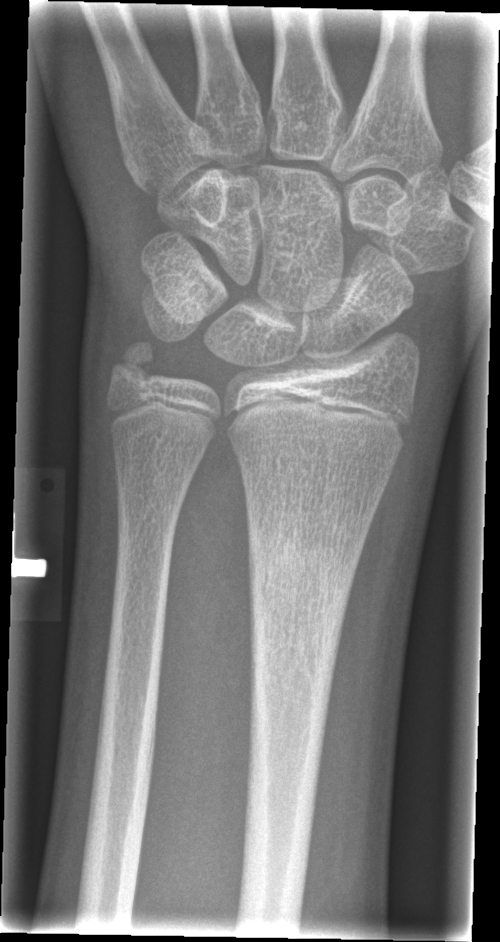

L pediatric wrist radiograph · AP view · 14.3y F.
• Fx identified at (left=242, top=514, right=358, bottom=634); (left=107, top=332, right=159, bottom=391).